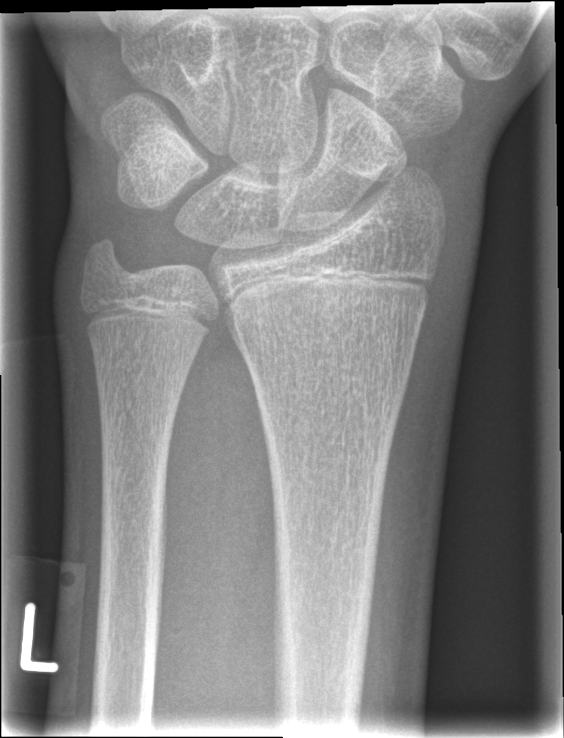 Left wrist plain film · posteroanterior · male, 14.2 yo:
Fracture = none labeled